Frontal projection · R wrist radiograph · 18.6y M · image size 587x946 — 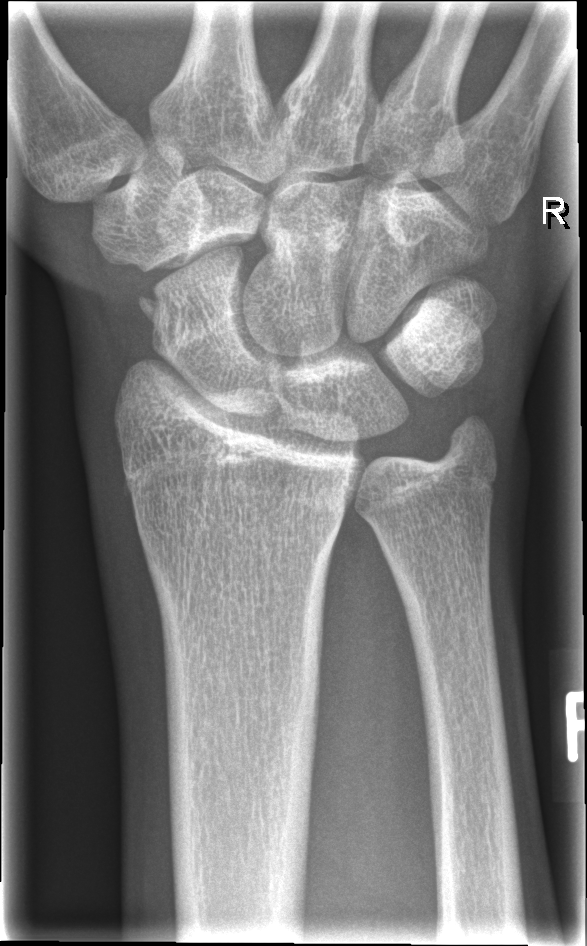

FINDINGS: (pixel coordinates, top-left origin, xyxy) No Fx annotated. Decreased bone density (osteopenia). Bone anomaly — <123,260>-<189,358>.